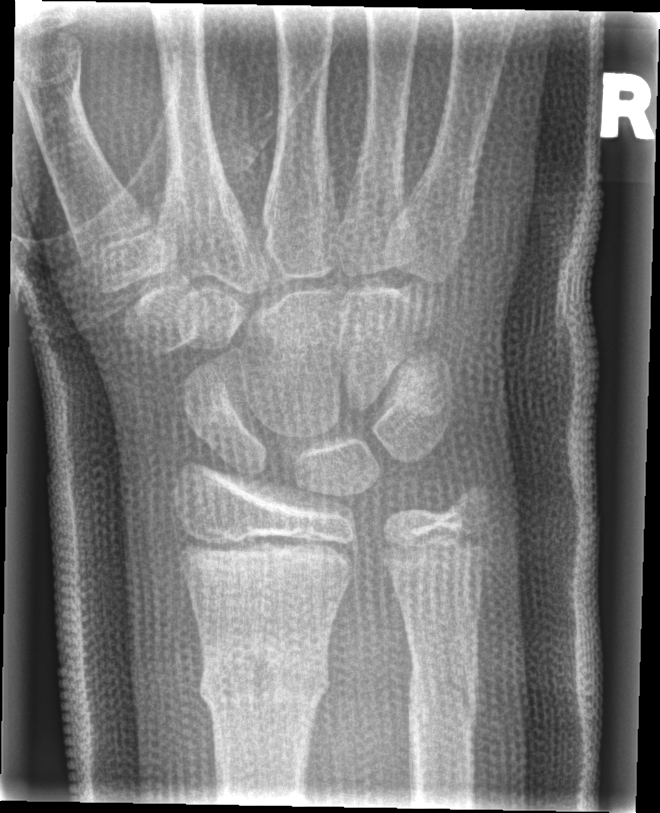
AP view; R wrist X-ray; pediatric patient (male, age 12.5); cast in situ; acquired on Siemens; image size 660x813
Q: AO code?
A: Fracture classified AO/OTA 23-M/3.1
Q: Is there a fracture?
A: Two fractures at (197, 642, 333, 719), (404, 650, 482, 735)